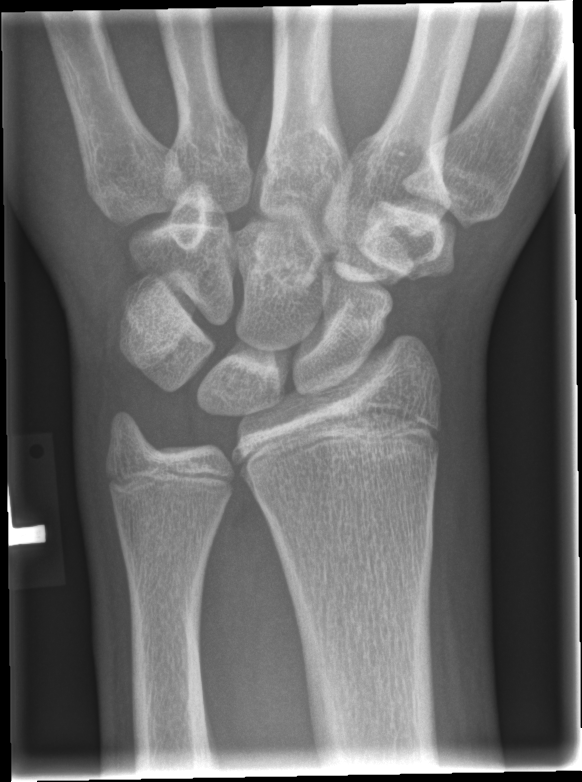 PA view; left wrist XR; pediatric patient (boy, age 15.9); image size 582x782 —
No fracture bounding box.